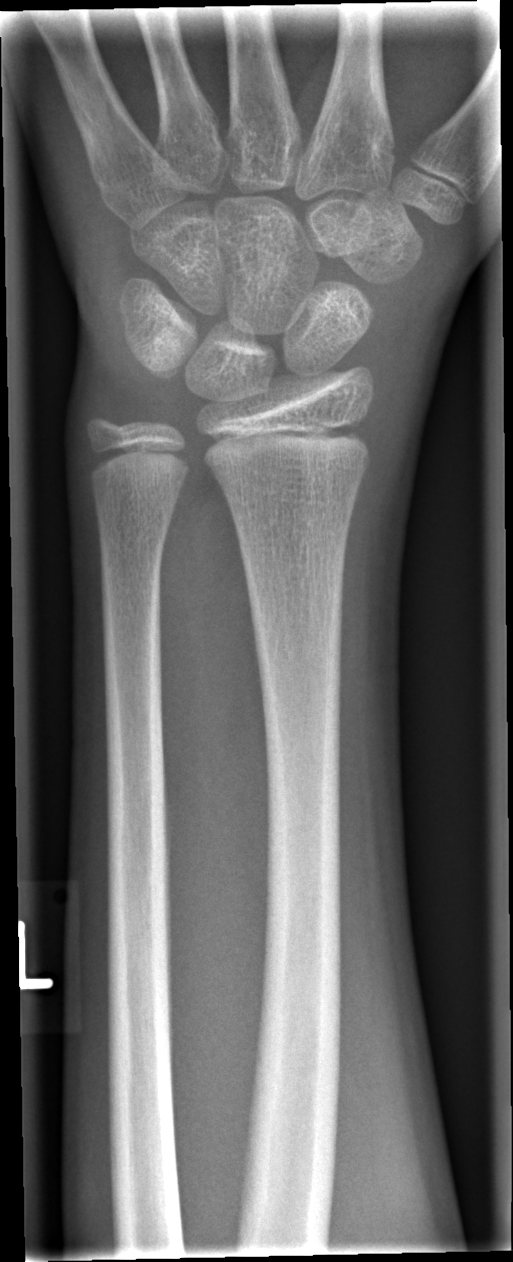
AP view, L wrist XR, age 8 y, girl —
FINDINGS — No fracture labeled.